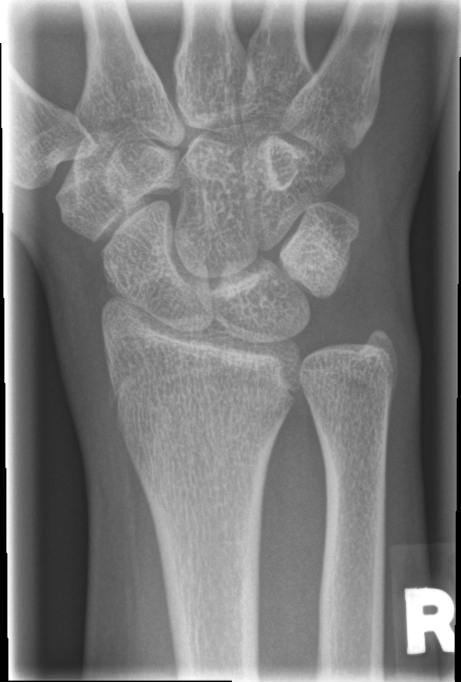 R plain radiograph of the wrist, PA, 16.7y F, presentation radiograph.
FINDINGS: Fracture: none labeled.